Left wrist X-ray · posteroanterior projection · age 10.9 y, boy · presentation radiograph · acquired on Siemens:
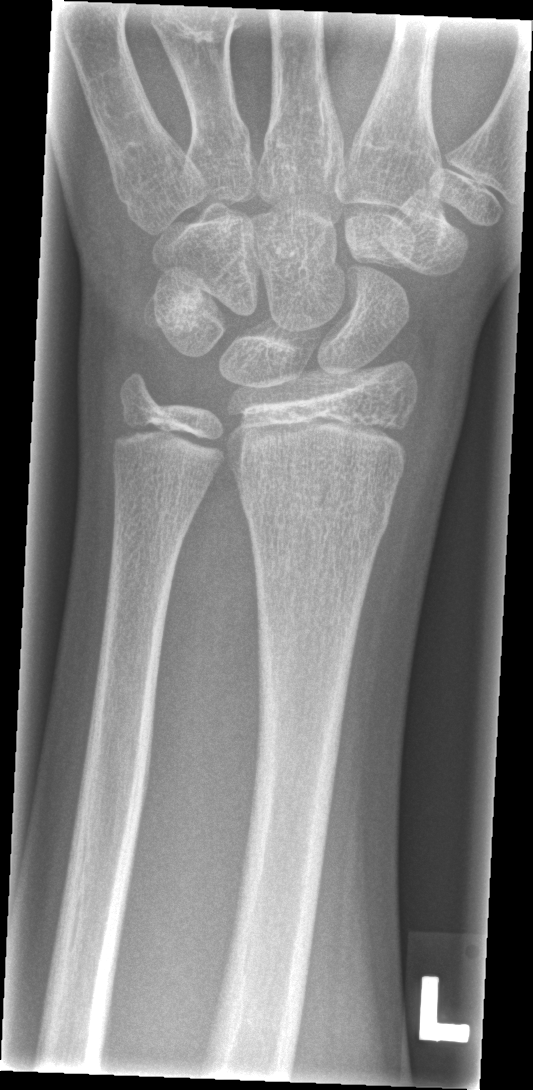 Pixel coordinates, top-left origin, xyxy.
Fracture classified AO/OTA 23r-M/2.1.
One bone fracture at [238, 475, 397, 545].
Osseous anomaly identified at [152, 13, 240, 61].